Lt plain radiograph of the wrist, lateral projection, 7.7y F, imaged through cast, image width 76.3 mm.
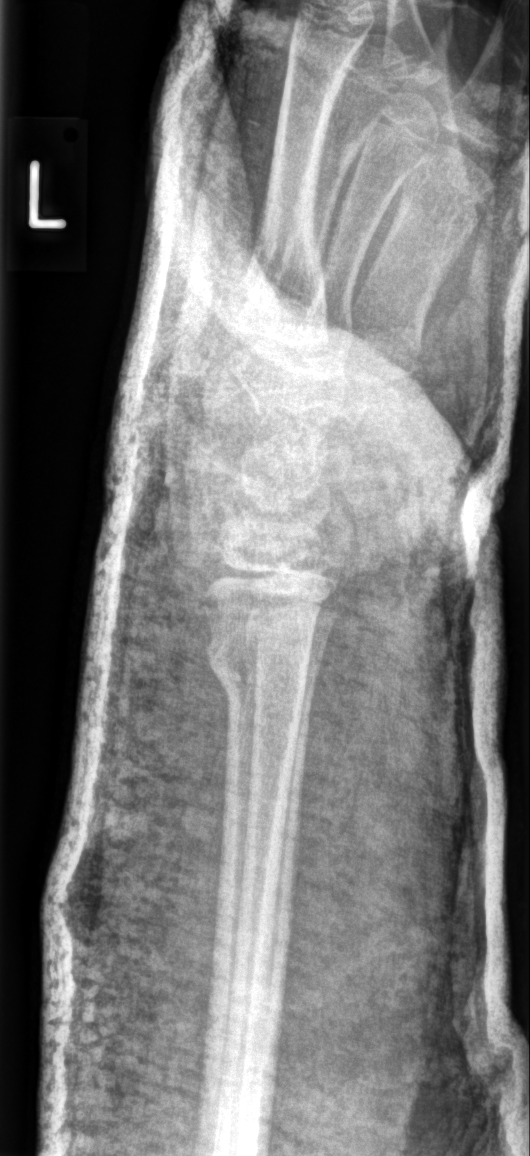

Q: Any fracture seen?
A: Fx identified at [192, 618, 292, 718]; [239, 600, 304, 669]